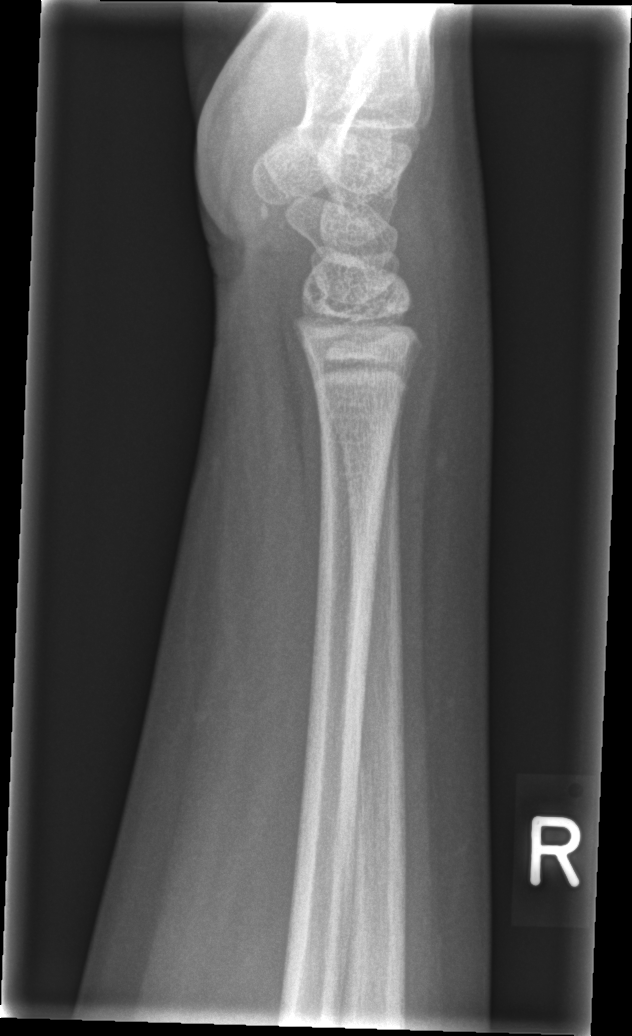

Lateral projection, right wrist radiograph, pediatric patient (female, age 9.2), detector: Siemens.
* No fracture annotation.